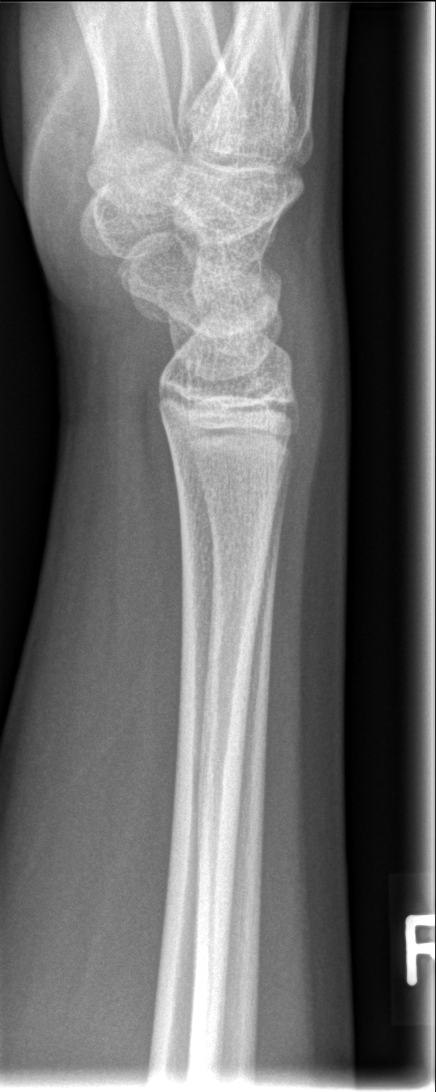
Right pediatric wrist radiograph; lat projection; age 11.6 y, girl:
No fracture labeled.